L wrist XR; lat
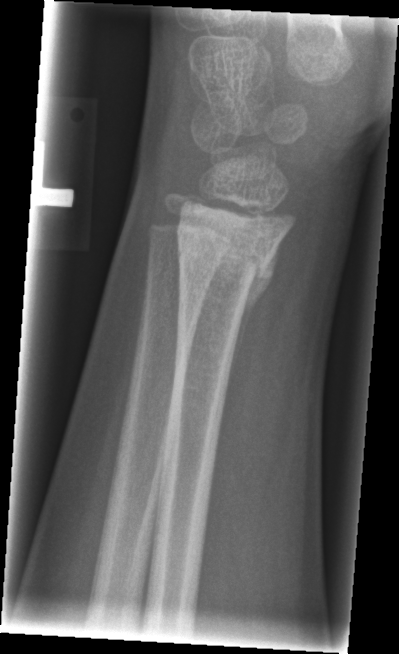
Boxes as x1,y1,x2,y2 (top-left / bottom-right, pixel units).
Periosteal reaction identified at bbox(231, 262, 275, 376).
Fx identified at bbox(174, 221, 277, 309).
AO/OTA classification: 23r-M/2.1.